Right pediatric wrist radiograph, PA/AP, acquired on Siemens. 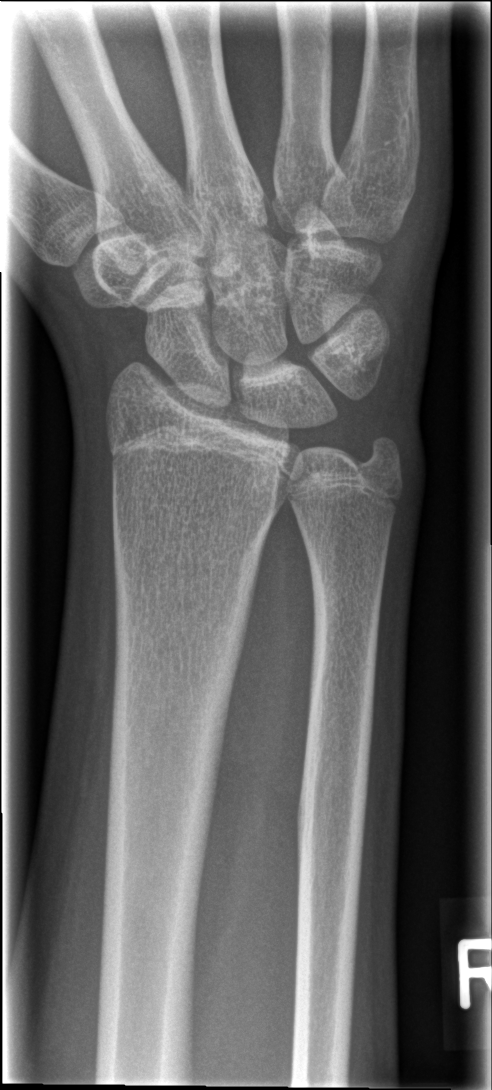 Fx: none labeled